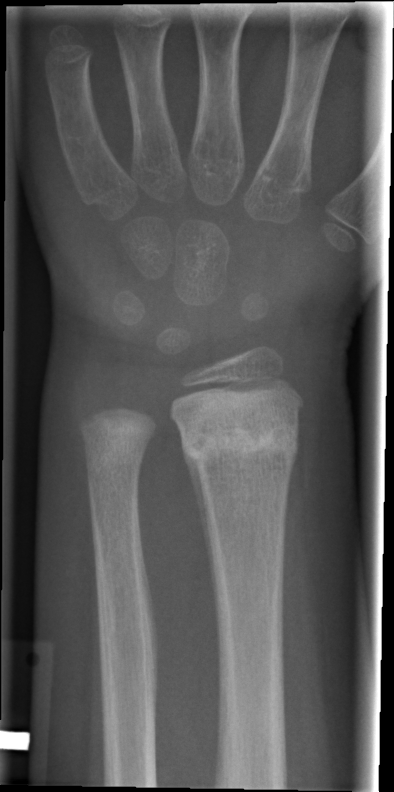
PA projection | left plain radiograph of the wrist | age 4.9 y, female | subsequent exam.
One periosteal new bone at bbox(184, 456, 214, 586).
Bone fracture: bbox(165, 390, 307, 476); bbox(78, 421, 155, 480).